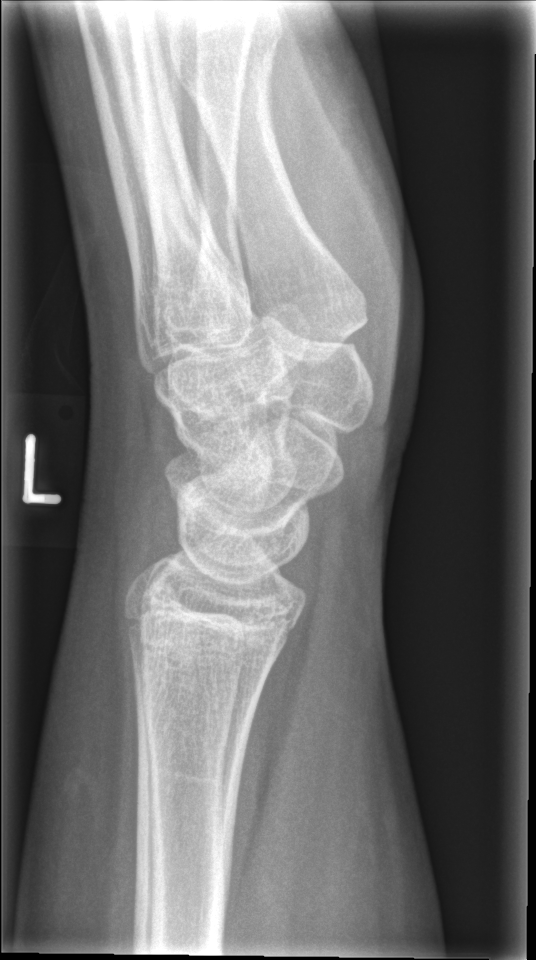 Lat · Lt wrist XR · female, 15.3 yo
  fracture: none labeled